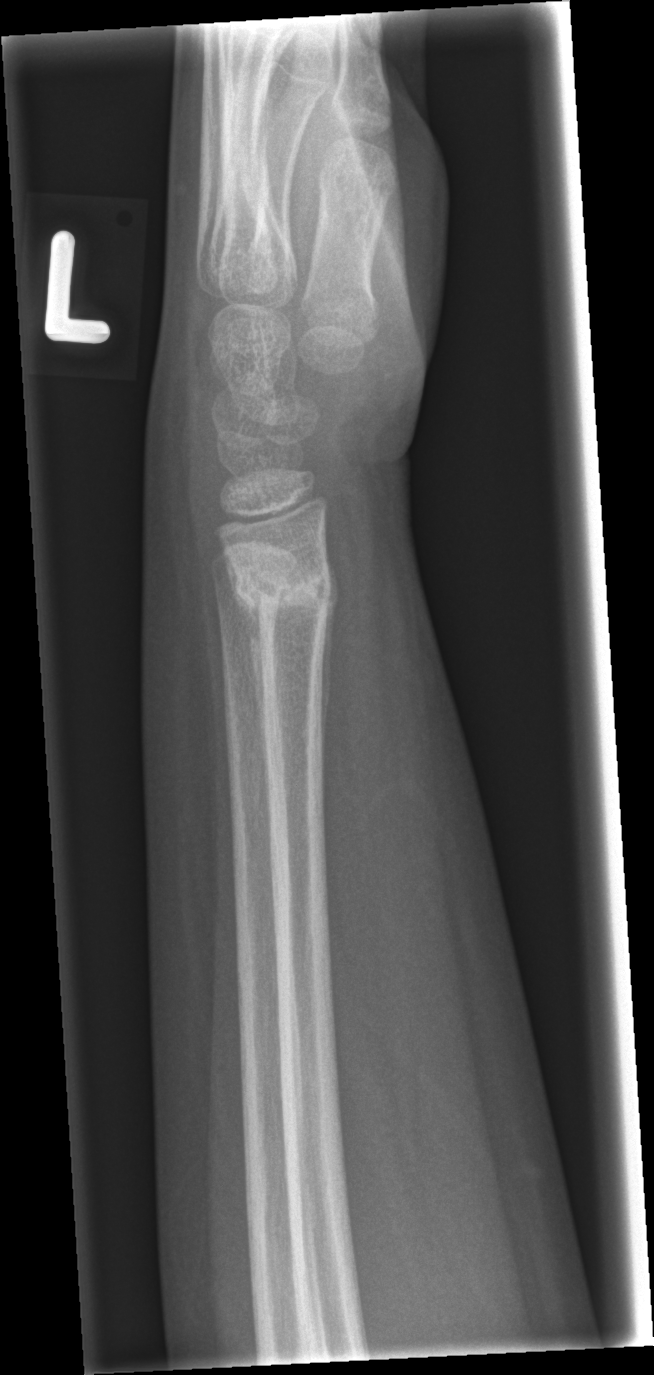 Left wrist plain radiograph of the wrist; lat projection; pediatric patient (female, age 7.9); subsequent exam; Siemens; 654x1375 —
Findings: Decreased bone density (osteopenia). AO code 23r-M/3.1. Fracture: bbox(223, 550, 340, 633). Periosteal thickening identified at bbox(220, 543, 271, 840) bbox(317, 546, 340, 769).